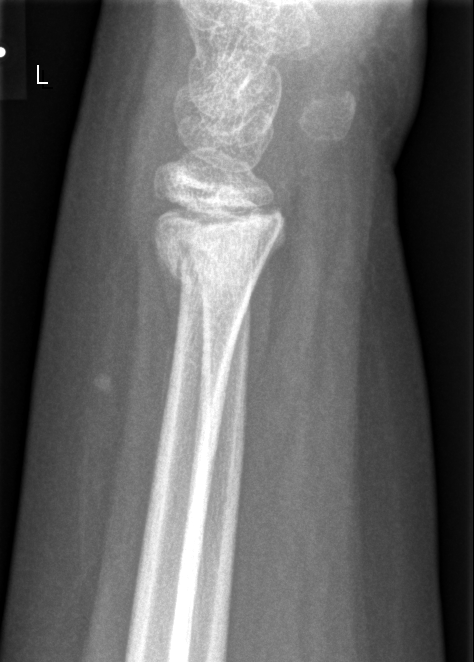

Lateral view | L plain radiograph of the wrist | girl, 8.7 yo | 474 x 662 px
FINDINGS — One bone fracture at 148,227,282,314. Fracture classified AO/OTA 23r-M/2.1. Periosteal thickening identified at 158,263,181,430.